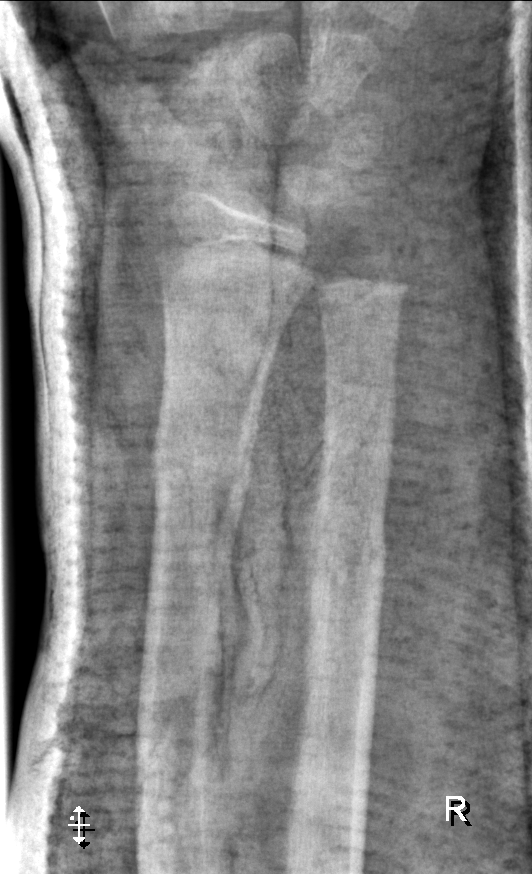

Right wrist XR | PA projection | in cast.
- Bounding boxes in image-pixel xyxy.
- Fx: [x1=148, y1=425, x2=255, y2=511]; [x1=302, y1=529, x2=390, y2=596].
- AO code 22-D/2.1.